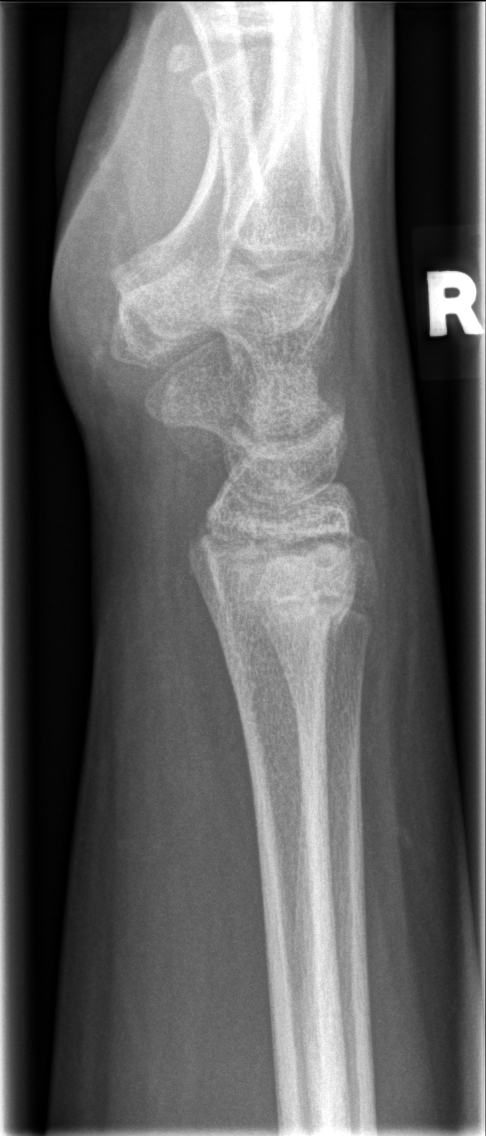

Lat view, right wrist radiograph, age 13.6 y, boy, follow-up study —
* Periosteal thickening: [322, 596, 354, 746].
* Fracture classified AO/OTA 23r-E/2.1; 23u-E/7.
* Fracture: [201, 530, 366, 632].
* Osteopenic.